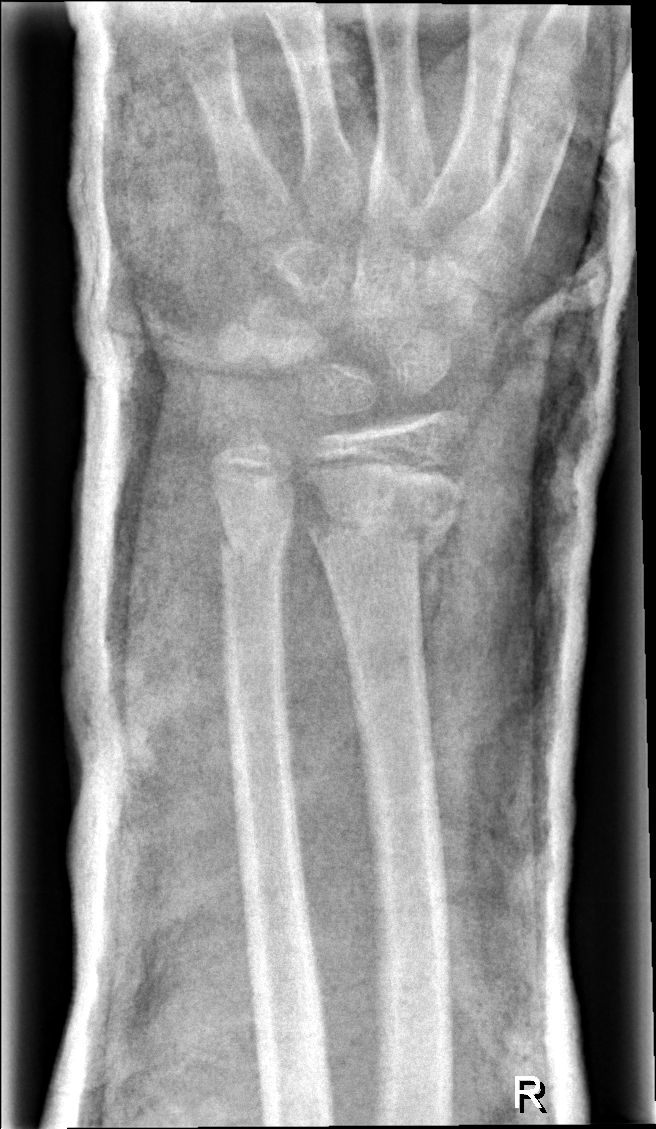
PA/AP view, R wrist X-ray, 8.5y F.
{"fracture": "2 @ [x1=305, y1=485, x2=458, y2=569] [x1=215, y1=520, x2=292, y2=578]", "ao": "23r-M/3.1"}